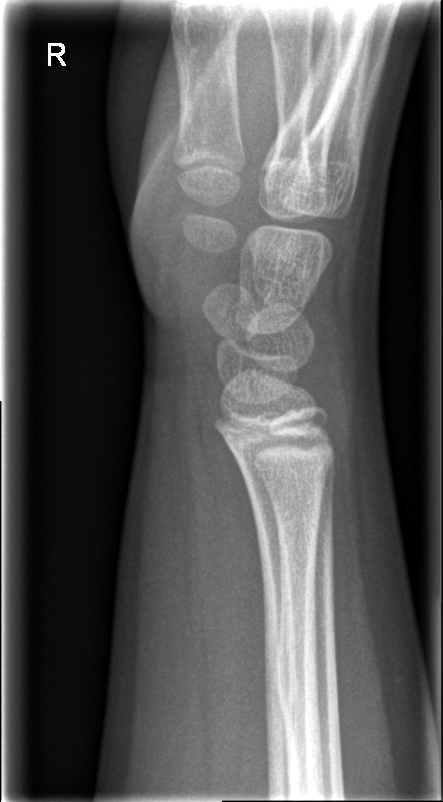

Lateral | R wrist XR | 7.3-year-old female | presentation radiograph —
Fracture: none labeled